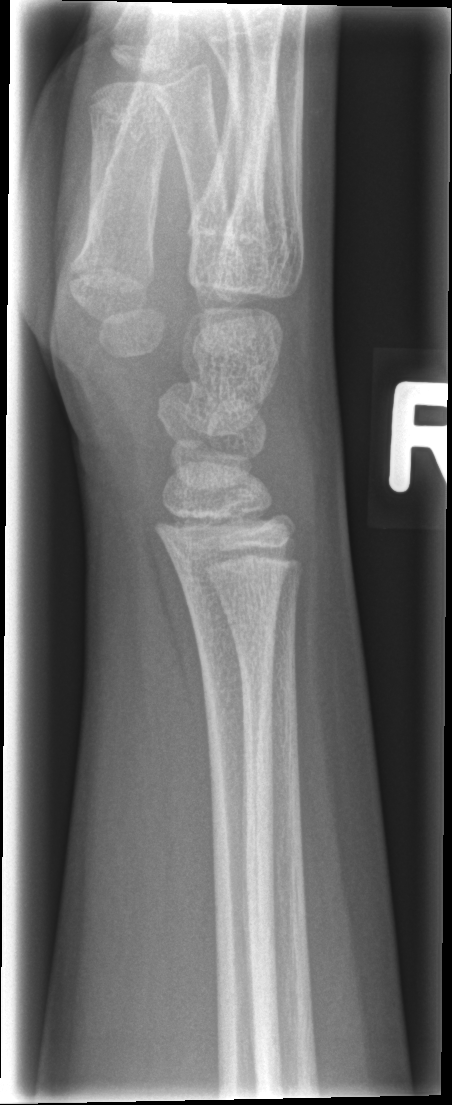 Lat view | right wrist plain radiograph of the wrist:
No Fx annotated.